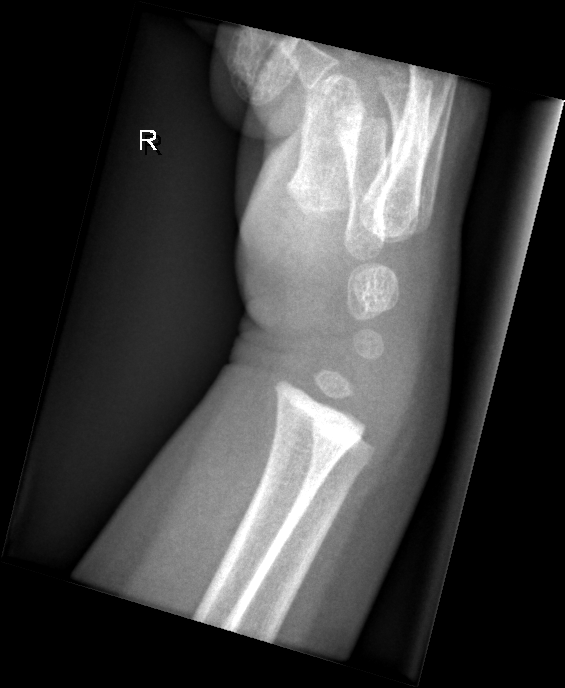
Rt plain radiograph of the wrist · lateral projection · 1.9-year-old female · presentation radiograph · 565 by 688 pixels —
  fracture: none labeled